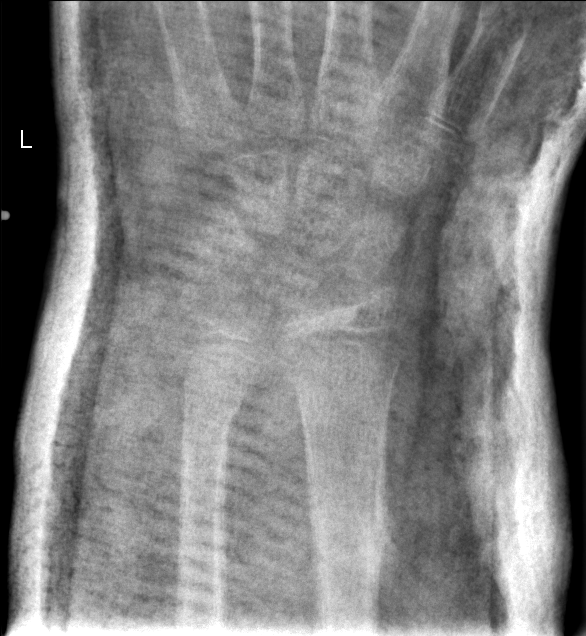 AP view | left wrist XR | 586 x 636 px:
Bounding boxes in image-pixel xyxy. Fx — <303,495>-<390,586>; <175,380>-<247,443>.